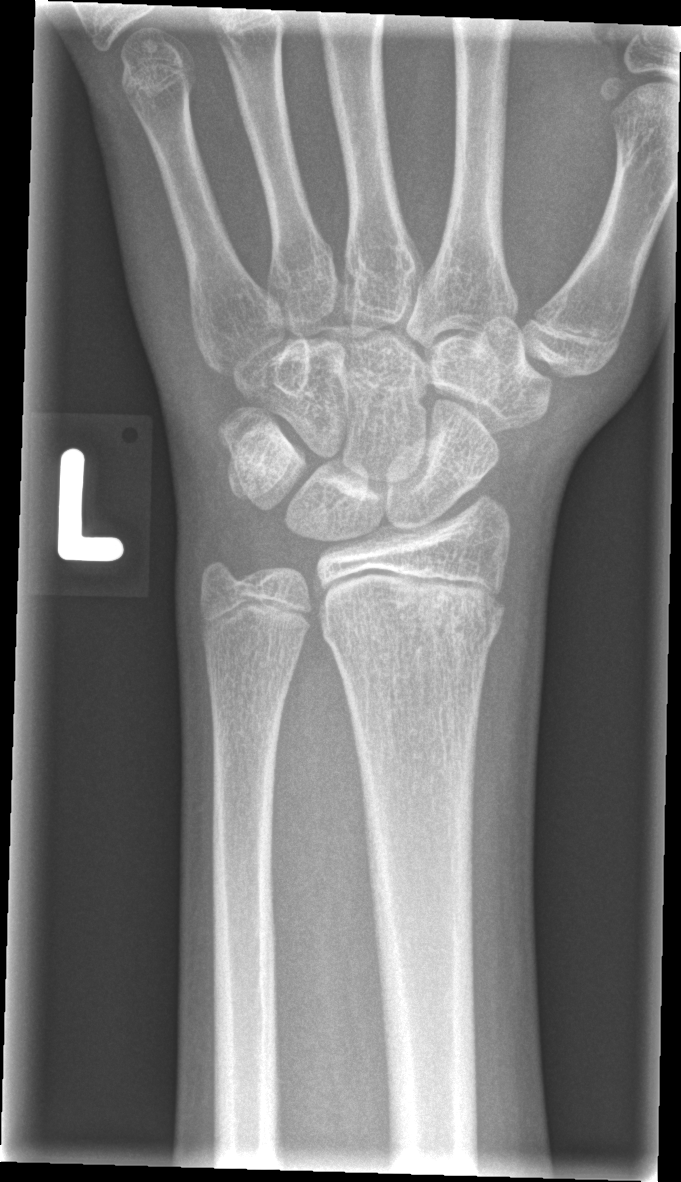

PA/AP projection, left wrist XR, age 14.8 y, girl, acquired on Siemens, 681 by 1182 pixels:
FINDINGS: (bounding boxes in image-pixel xyxy) One Fx at 319 600 508 664.